Posteroanterior view; L wrist X-ray; pediatric patient (male, age 13.3); Siemens: 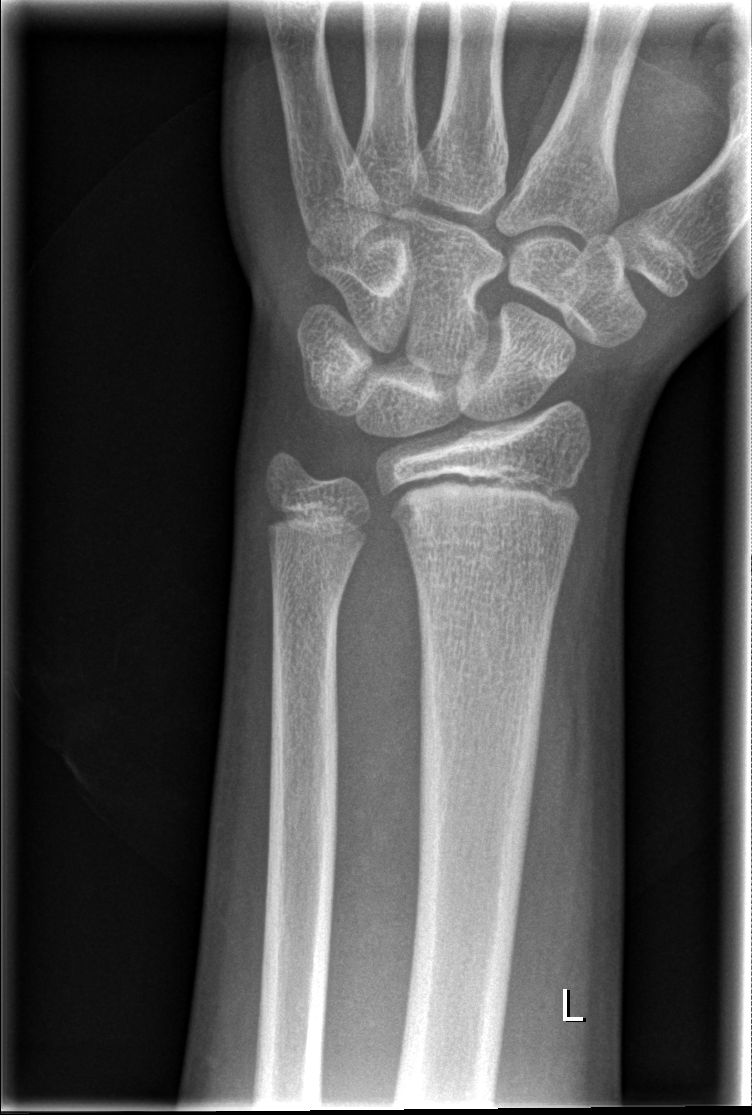

Fx: none.